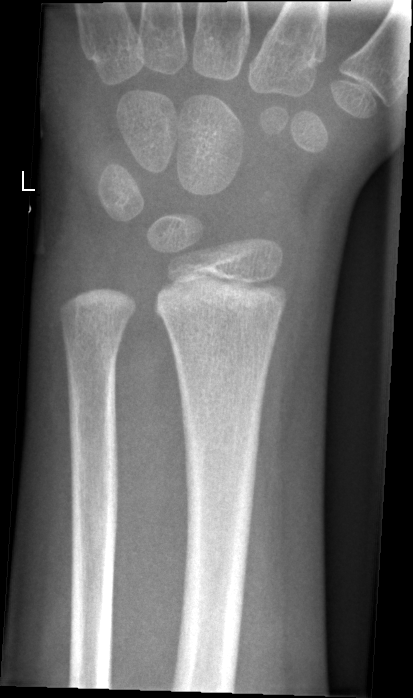
AP; left plain radiograph of the wrist; 5.8y F
- No fracture labeled.